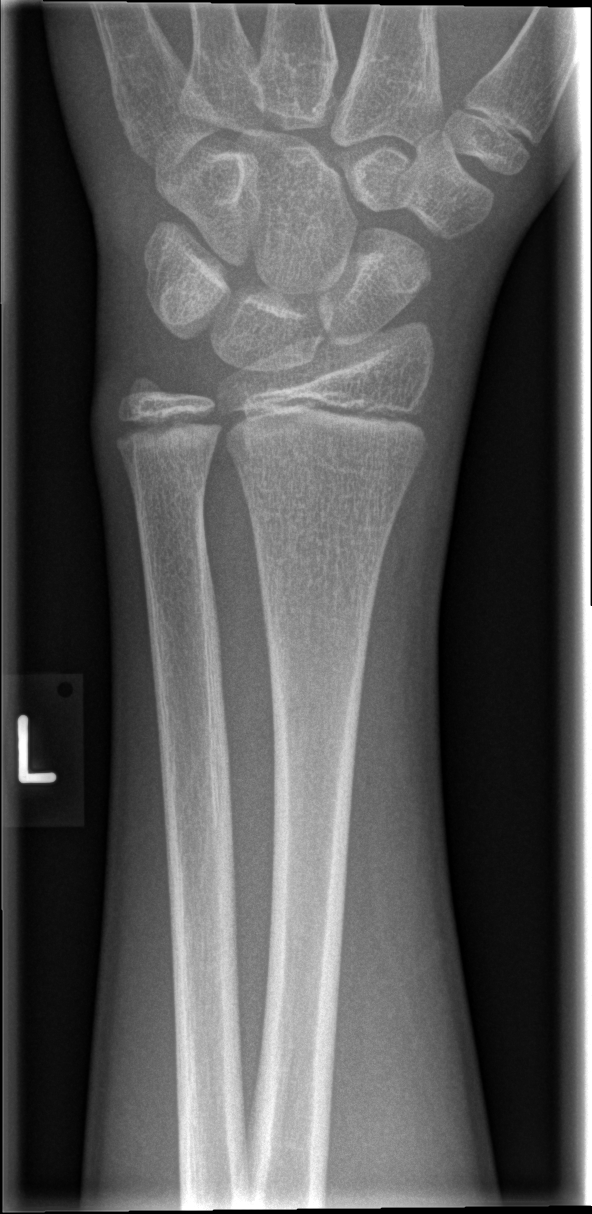
Left wrist XR, frontal projection, boy, 12.9 yo, detector: Siemens, 592x1214.
No fracture bounding box.